AP, right wrist radiograph, female, 10.9 yo, initial study:
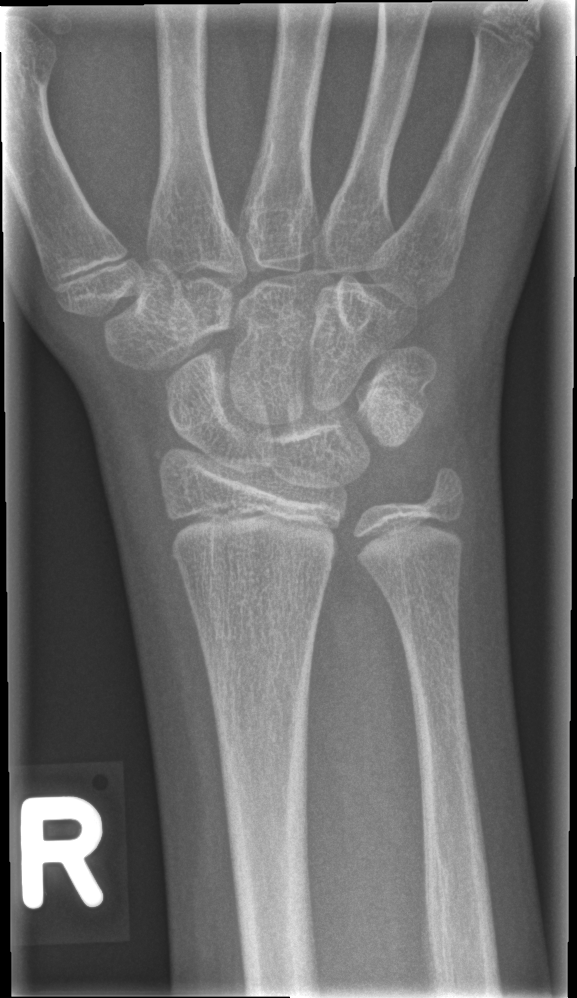

Fracture = none labeled